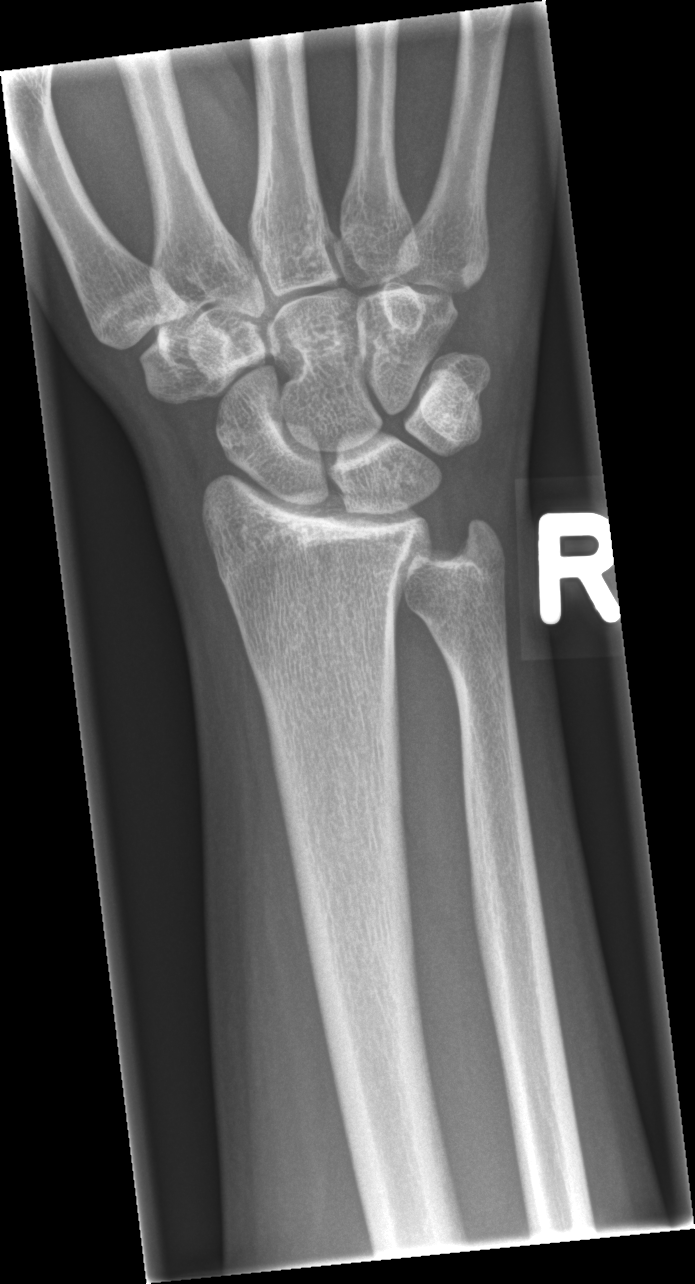

PA · right wrist plain film · acquired on Siemens.
fracture: none labeled
bone variant: [x1=372, y1=447, x2=517, y2=650]